L plain radiograph of the wrist | lateral | boy, 11 yo — 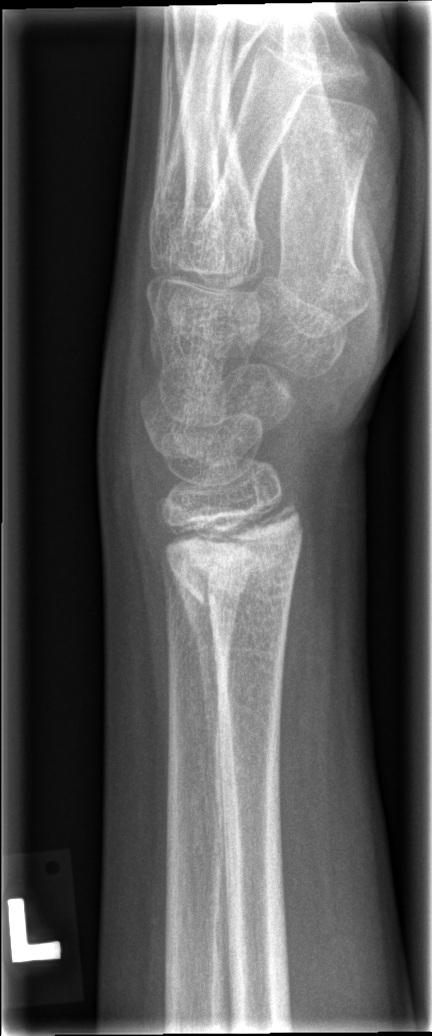

Bounding boxes in image-pixel xyxy. Periosteal new bone — (171, 563, 226, 843). Osteopenic. Bone fracture — (156, 501, 306, 613).